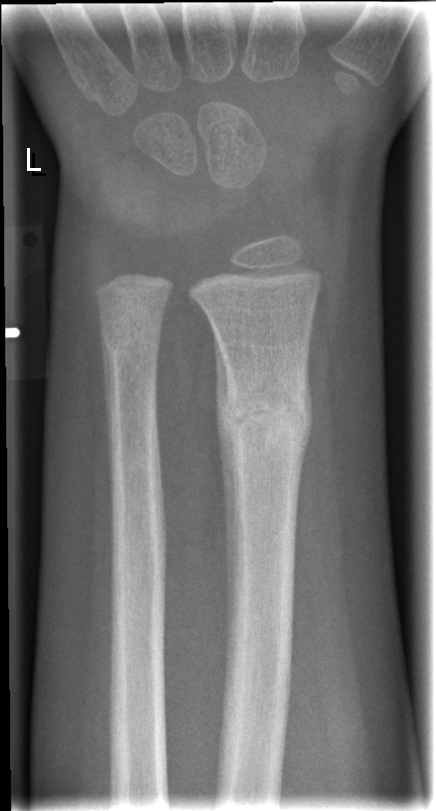
PA/AP projection; L wrist radiograph; age 4 y, boy; image 62.8 mm wide
Periosteal reaction: (left=212, top=324, right=238, bottom=690) (left=100, top=321, right=117, bottom=515).
Fracture identified at (left=216, top=379, right=316, bottom=460) (left=99, top=319, right=163, bottom=367).
AO/OTA classification: 23r-M/3.1; 23u-M/2.1.